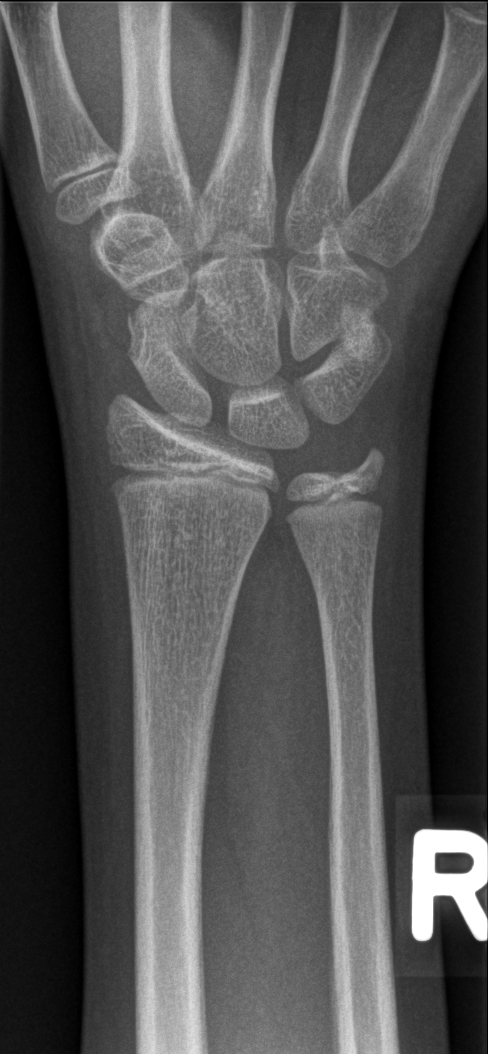 Frontal projection; right wrist radiograph; 13.7y M; image width 70.3 mm; 488 x 1054 px —
FINDINGS: AO/OTA classification: 72B(b). One Fx at bbox(122, 301, 164, 362).